AP view, Lt wrist X-ray 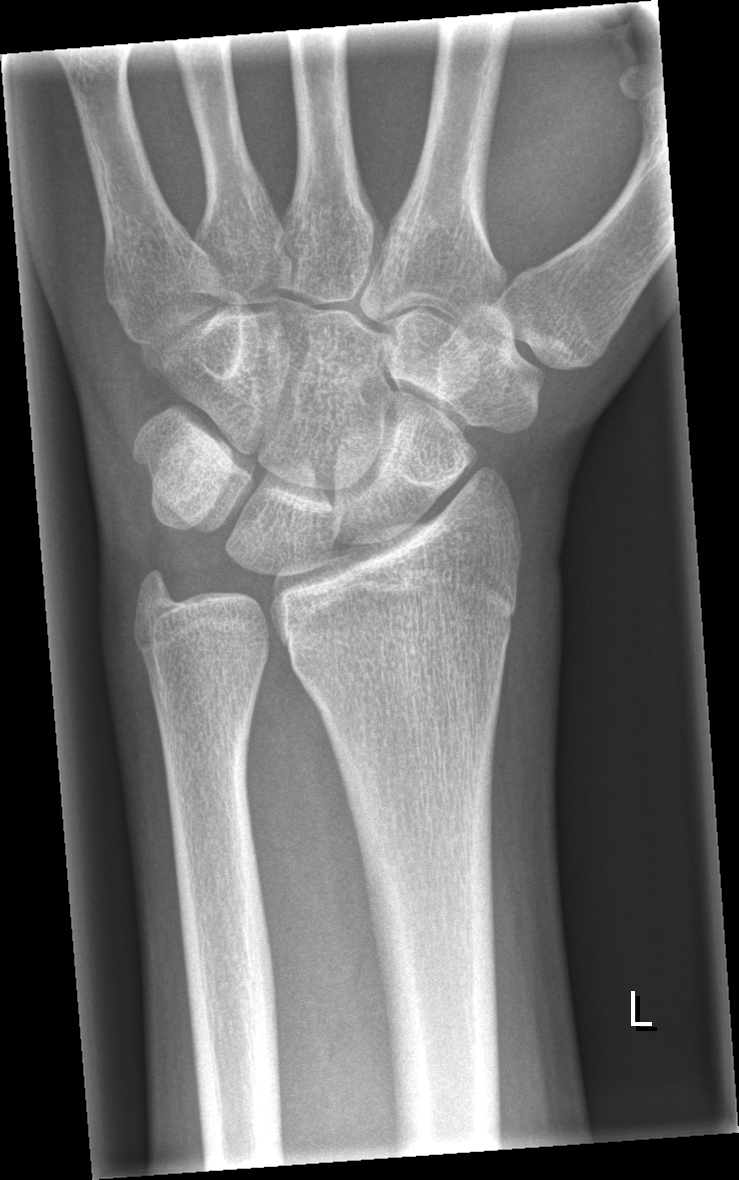
No fracture labeled.